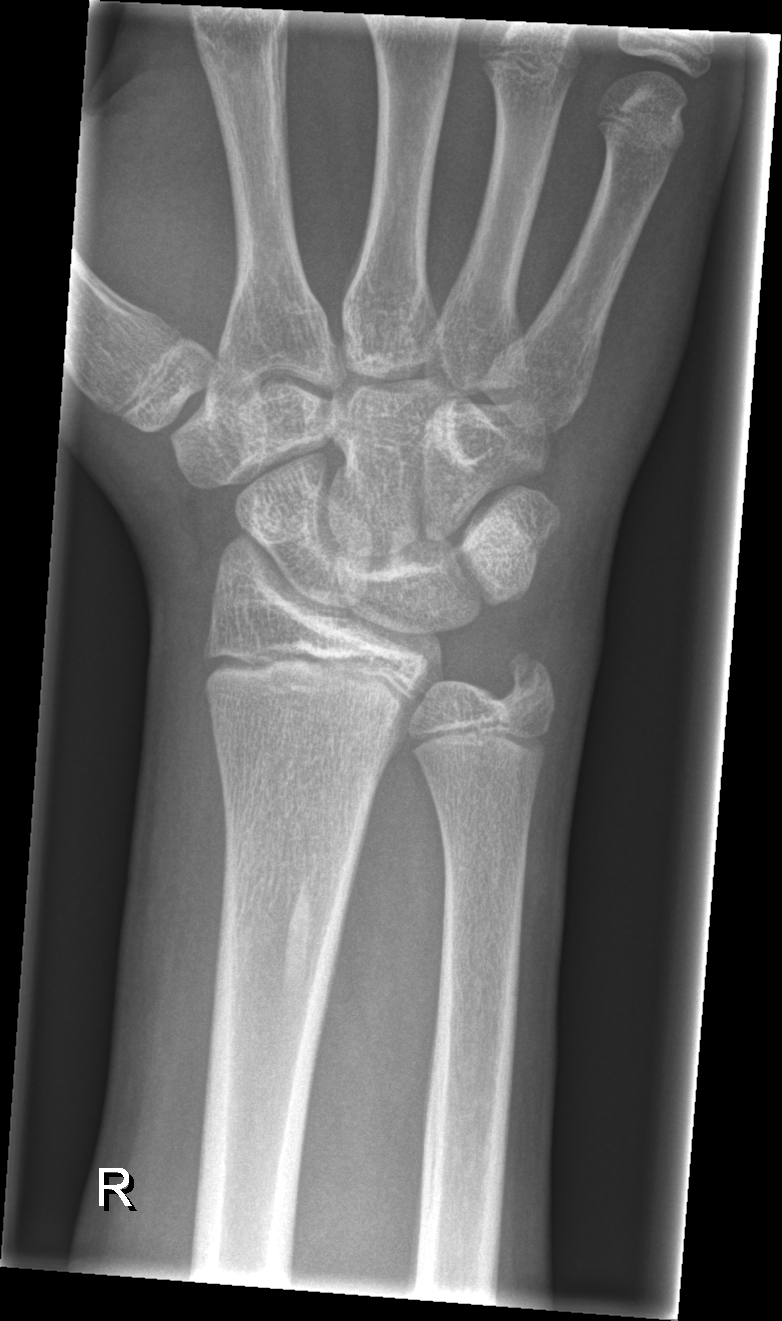
Right wrist plain film; PA/AP; 16.1y M.
fracture = 1 @ (left=488, top=644, right=560, bottom=716)
focal bone lesion = (left=283, top=878, right=312, bottom=998)
AO/OTA = 23r-M/2.1; 23u-E/7